L wrist XR; AP; 70.8 mm image width — 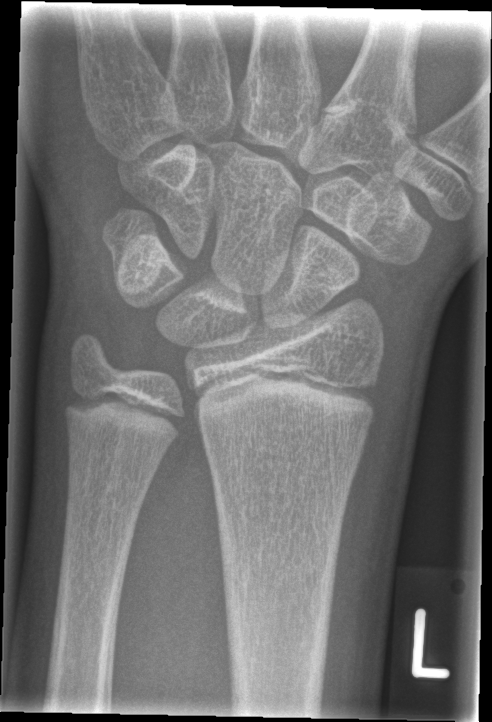

Fracture: none labeled